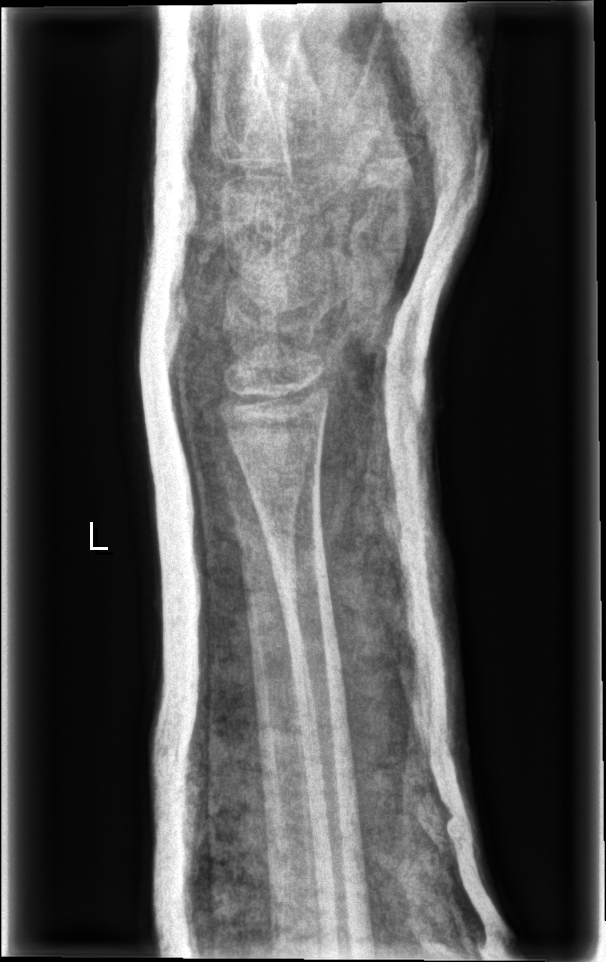
L wrist plain film, lat view, pediatric patient (boy, age 9.5), follow-up study, cast present, Siemens
FINDINGS: (pixel coordinates, top-left origin, xyxy) One bone fracture at bbox(223, 455, 309, 513).